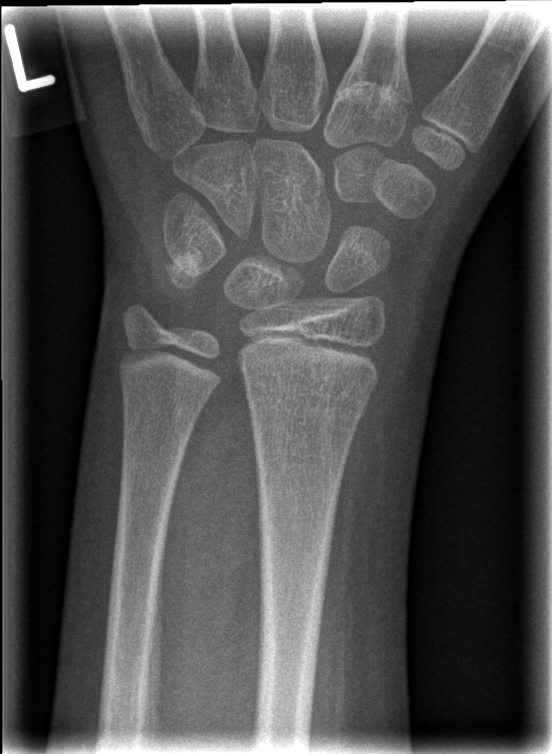
AP view, Lt wrist radiograph, age 10.9 y, girl, Siemens
FINDINGS: Fracture present but not clearly seen in this view. AO/OTA classification: 23r-M/2.1.